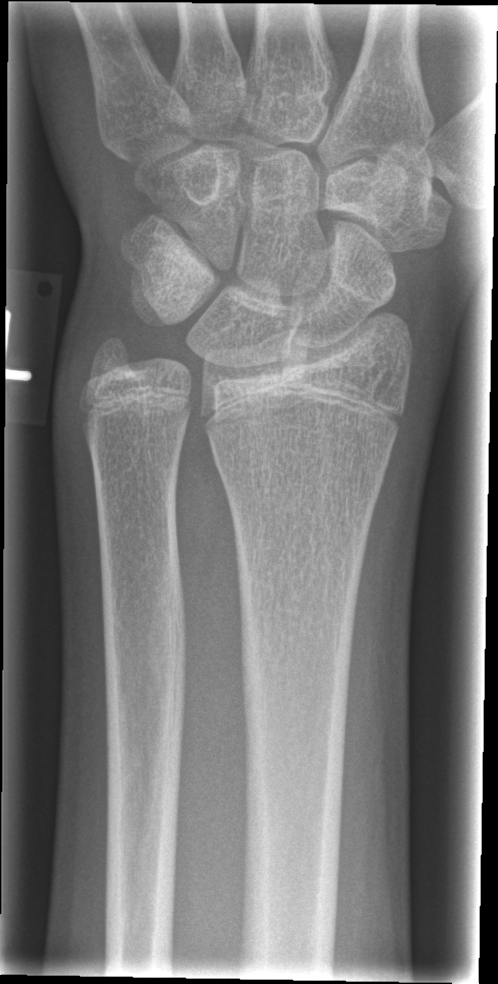

Left plain radiograph of the wrist · PA view —
No fracture labeled.